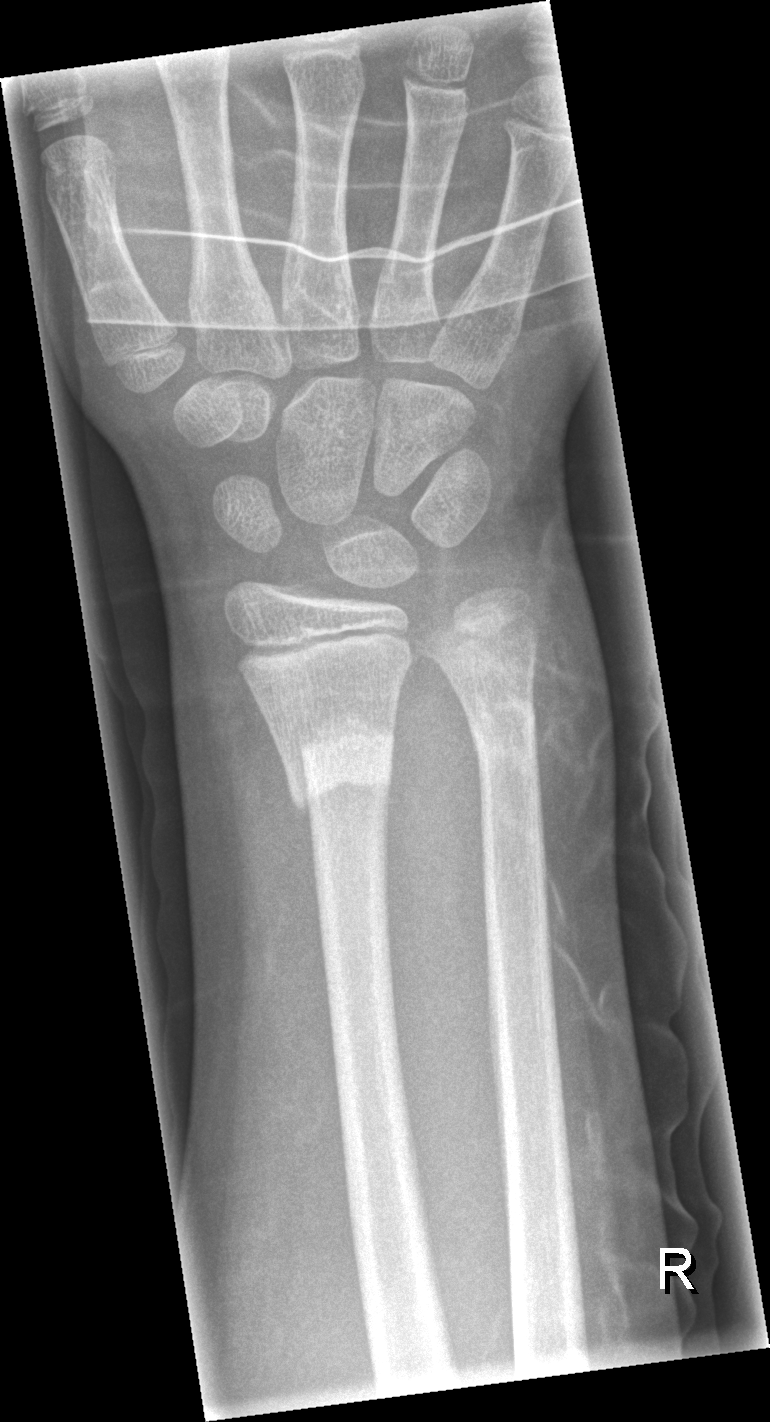

Posteroanterior view | right wrist plain radiograph of the wrist | age 9.8 y, boy | presentation radiograph | image size 770x1422:
* Two fractures at (left=279, top=713, right=399, bottom=815) (left=465, top=694, right=542, bottom=777).
* Fracture classified AO/OTA 23-M/3.1.